R plain radiograph of the wrist; AP view; in cast

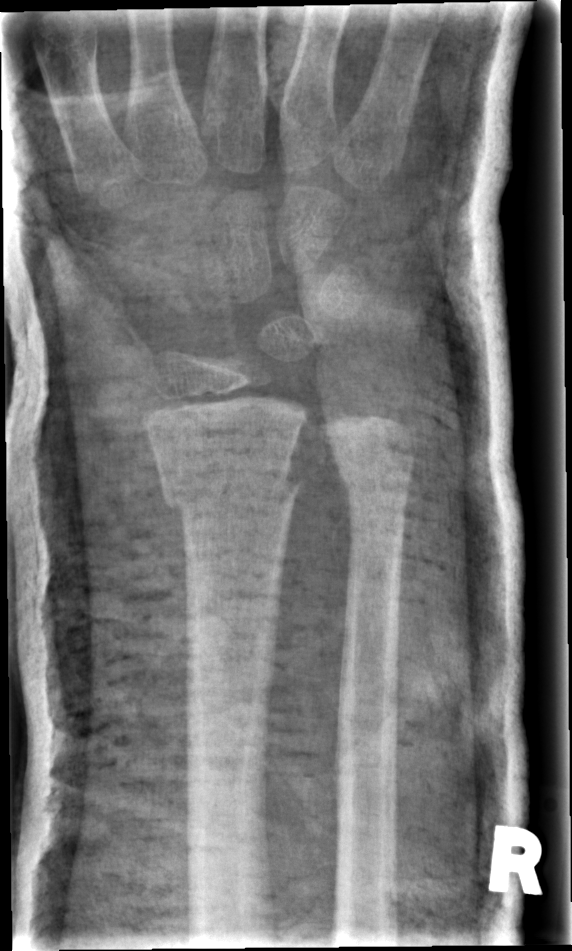
{"ao": "23r-M/3.1; 23u-M/2.1", "fracture": "2 @ [x1=159, y1=447, x2=304, y2=530]; [x1=334, y1=448, x2=416, y2=501]"}